Left wrist radiograph · lat projection · presentation radiograph —
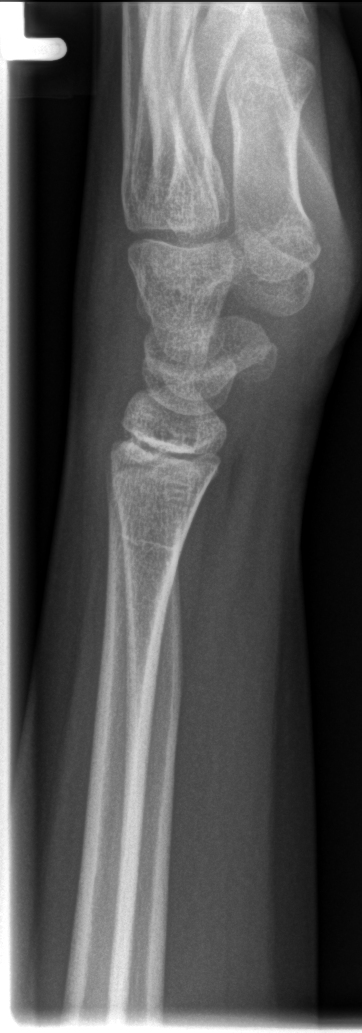

  fracture: none labeled